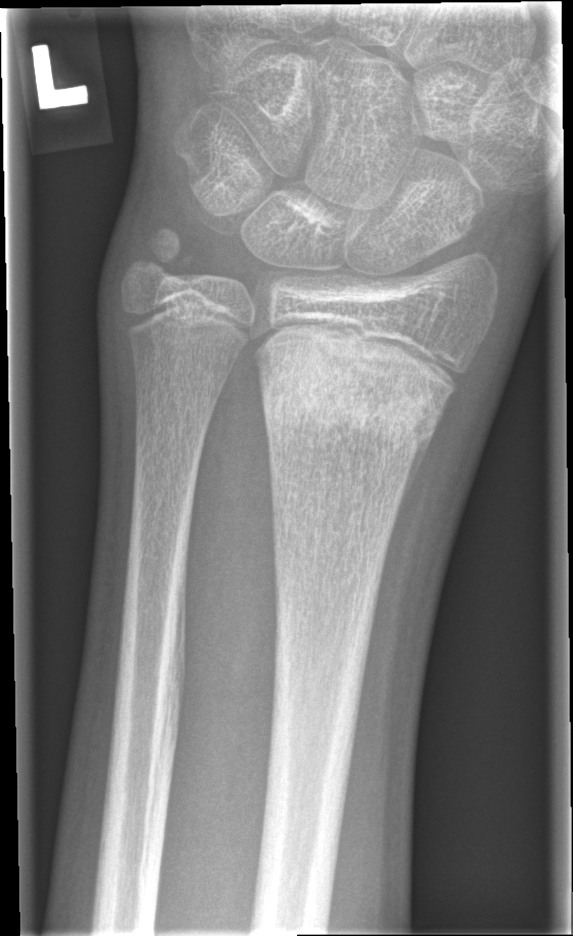 Lt wrist X-ray | frontal projection | 15.8y M | 573x936
  periostealreaction: [x1=390, y1=421, x2=441, y2=538]
  ao: 23r-M/3.1; 23u-E/7
  osteopenia: present
  fracture: 2 @ [x1=252, y1=344, x2=450, y2=456]; [x1=121, y1=219, x2=195, y2=285]